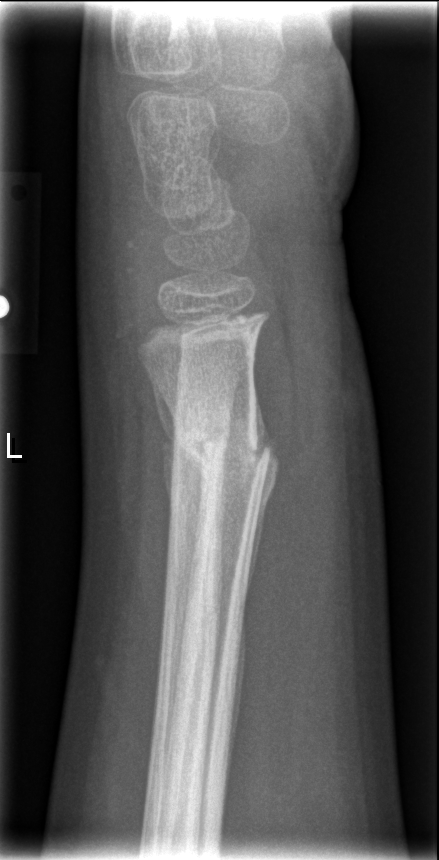 Lateral projection | left wrist X-ray.
• AO code 23-M/3.1.
• Periosteal reaction: <227,387>-<281,776>; <150,368>-<209,658>.
• Reduced bone mineral density.
• Fracture — <164,398>-<274,510>.